Lt pediatric wrist radiograph, lateral 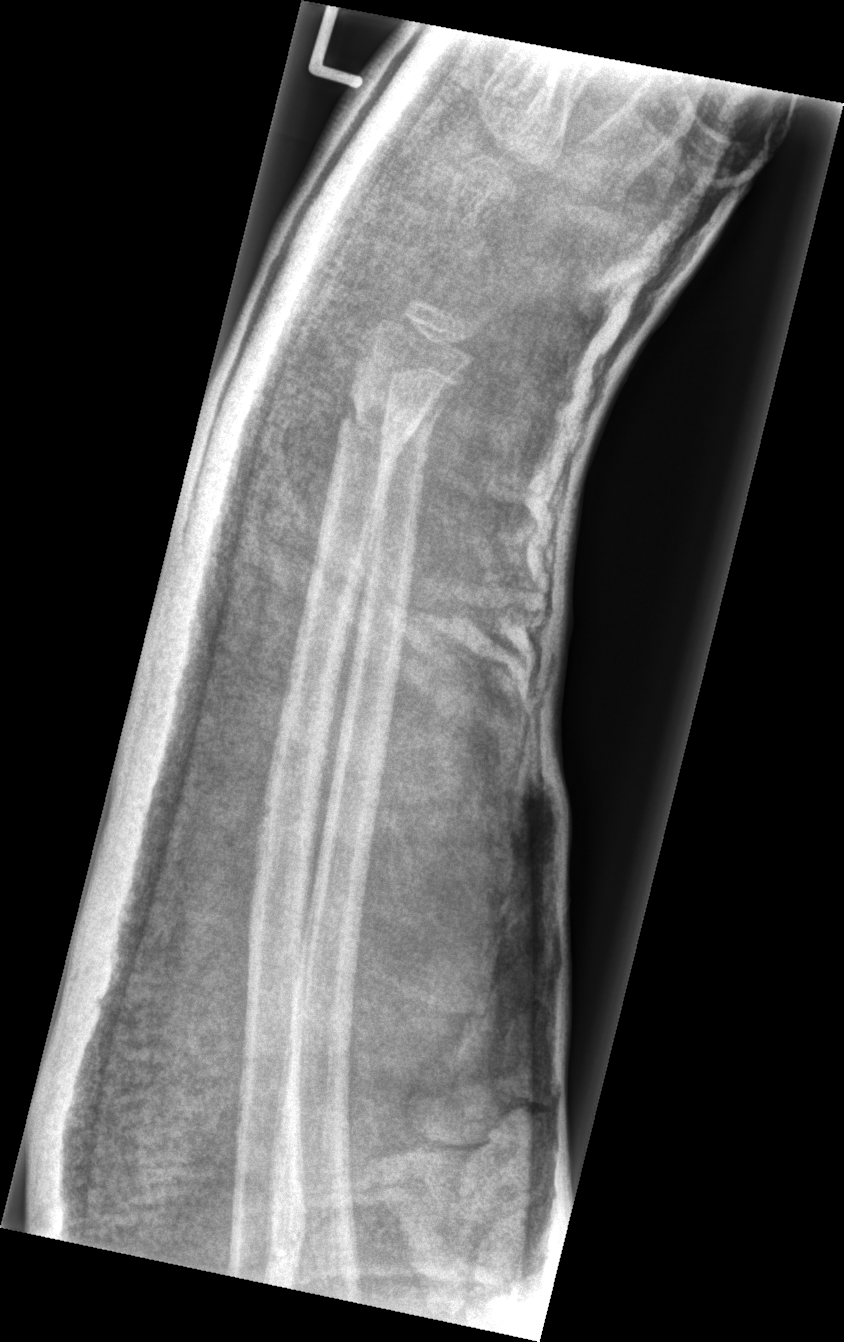 FINDINGS: Bone fracture identified at [x1=332, y1=377, x2=419, y2=472]. AO code 23-M/3.1.